AP; Rt wrist plain film; in cast; 692x639 —
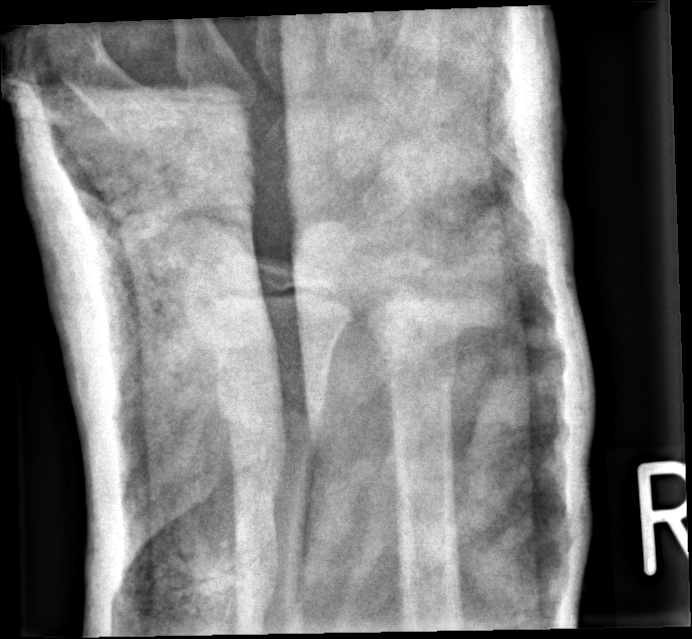

Bounding boxes in image-pixel xyxy. Fracture classified AO/OTA 23-M/3.1. Fracture identified at (left=216, top=378, right=326, bottom=444), (left=378, top=341, right=461, bottom=404).